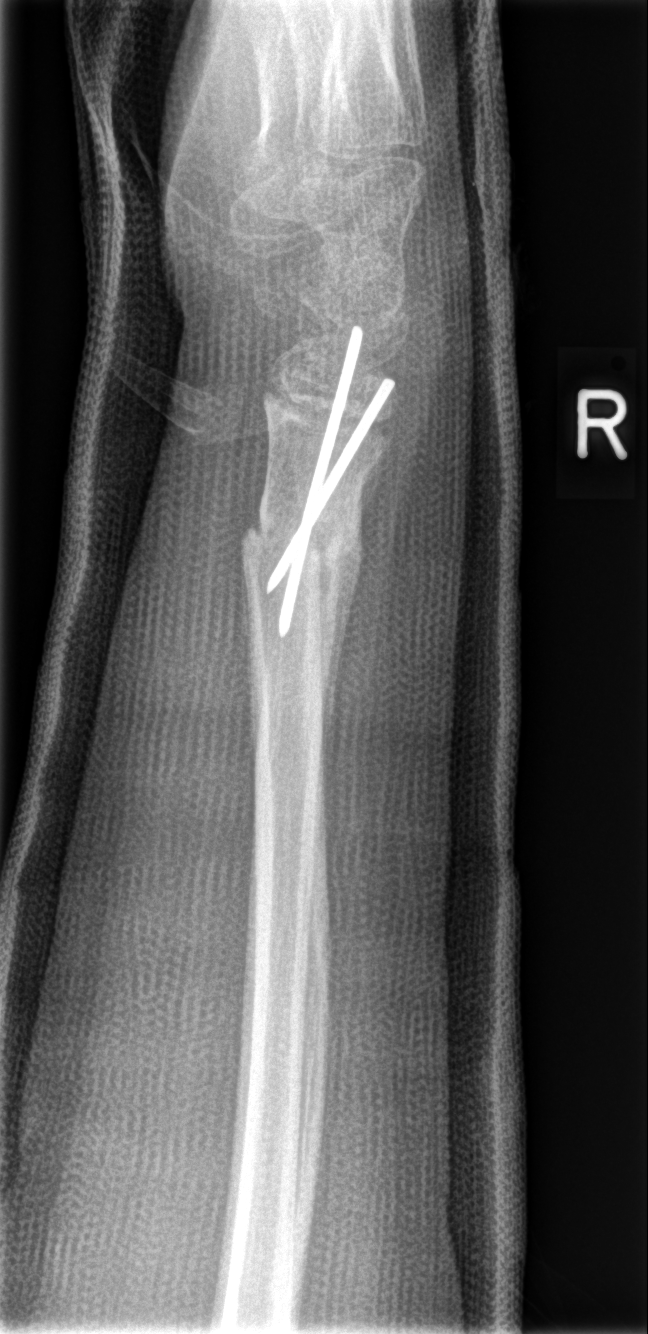
Lateral projection, right wrist XR, age 11.6 y, boy:
{"fracture": "1 @ <238,508>-<360,597>", "periostealreaction": "<315,442>-<395,853>", "metal": "1 @ <262,325>-<396,639>"}